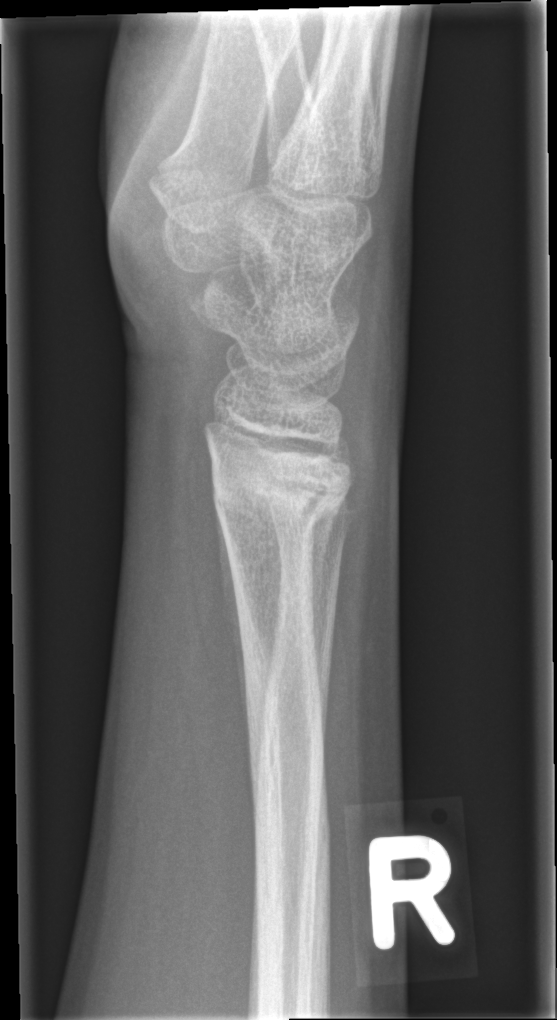

Lat projection · right wrist XR · pediatric patient (male, age 10.6) · image size 557x1020:
• Boxes as x1,y1,x2,y2 (top-left / bottom-right, pixel units).
• AO/OTA classification: 23r-M/3.1.
• Periosteal thickening: <214,495>-<249,743>.
• Bone fracture — <208,458>-<352,546>.